Lat view | R wrist X-ray | female, 6.3 yo | 566 x 944 px:

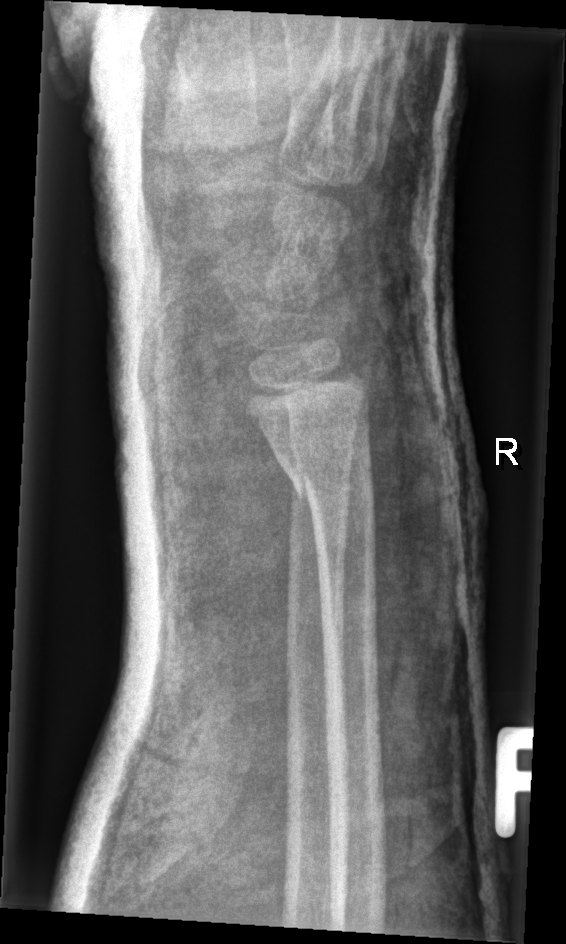
FINDINGS: AO code 23-M/2.1. Fracture identified at <284,436>-<377,502>.